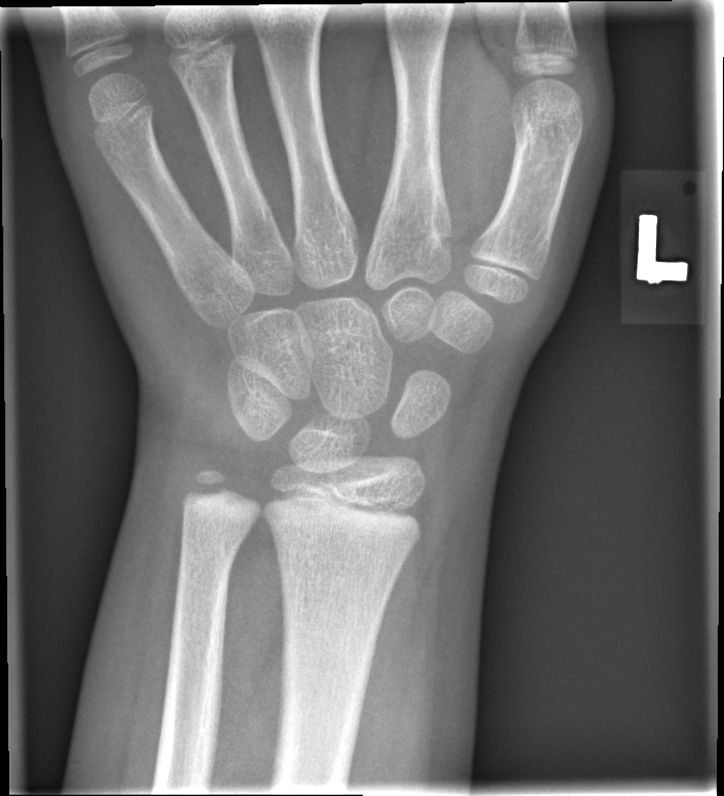
Left wrist X-ray, frontal projection, presentation radiograph —
fracture = none labeled